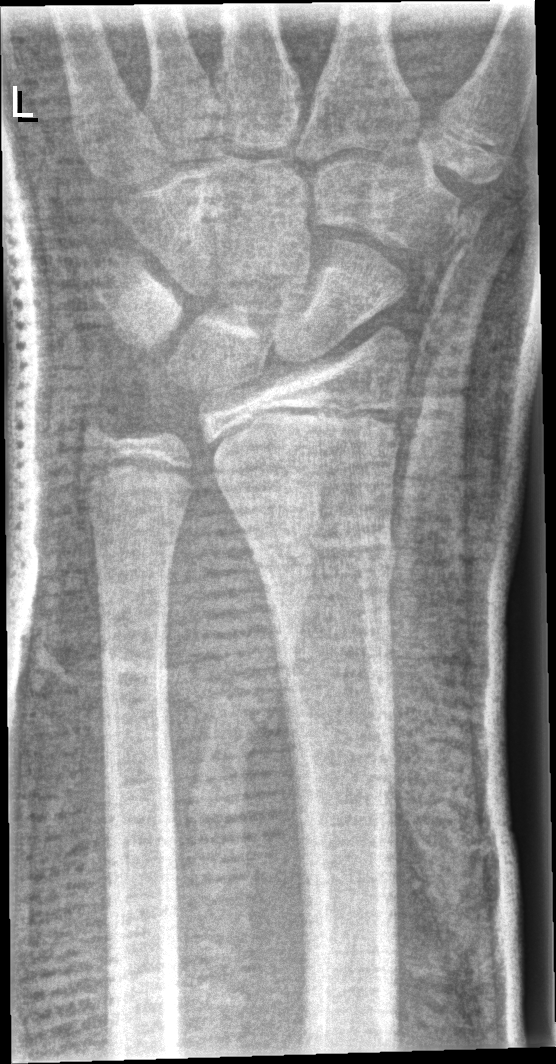 Posteroanterior; left wrist X-ray.
Fracture identified at <242,525>-<401,587>, <73,403>-<137,464>.